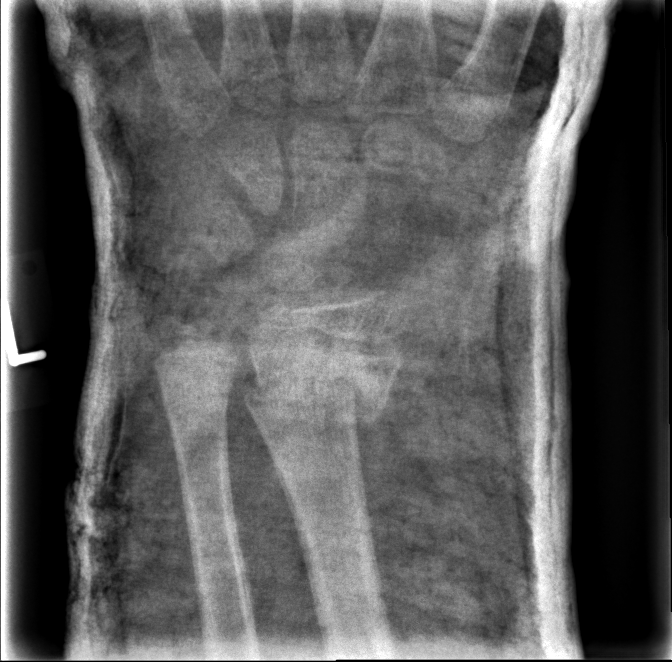

PA view, left wrist radiograph, 8.9-year-old boy —
Q: Locate any fractures.
A: Bone fracture — 241,364,393,429